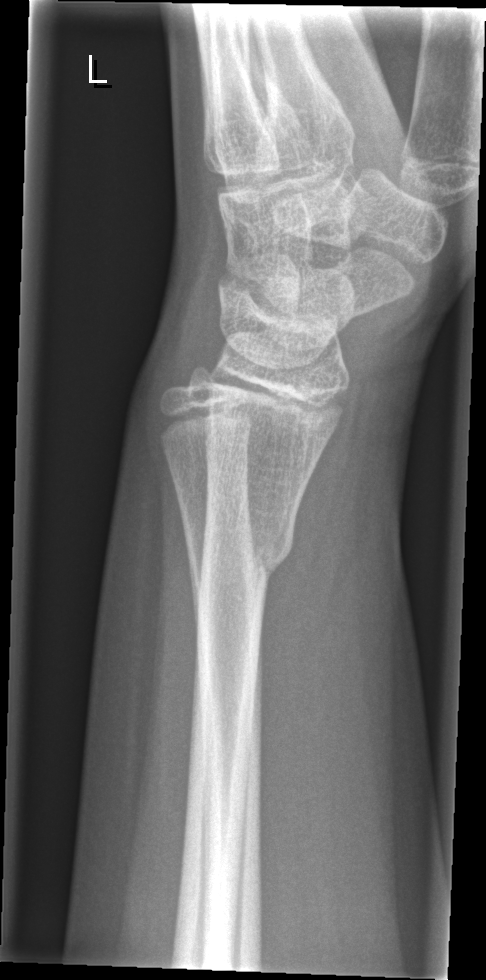
Left wrist radiograph · lateral projection · 12.2y F · Siemens —
Pixel coordinates, top-left origin, xyxy. AO/OTA classification: 23r-M/2.1. Fx identified at [196, 514, 298, 595]. Osseous anomaly identified at [123, 300, 266, 533].